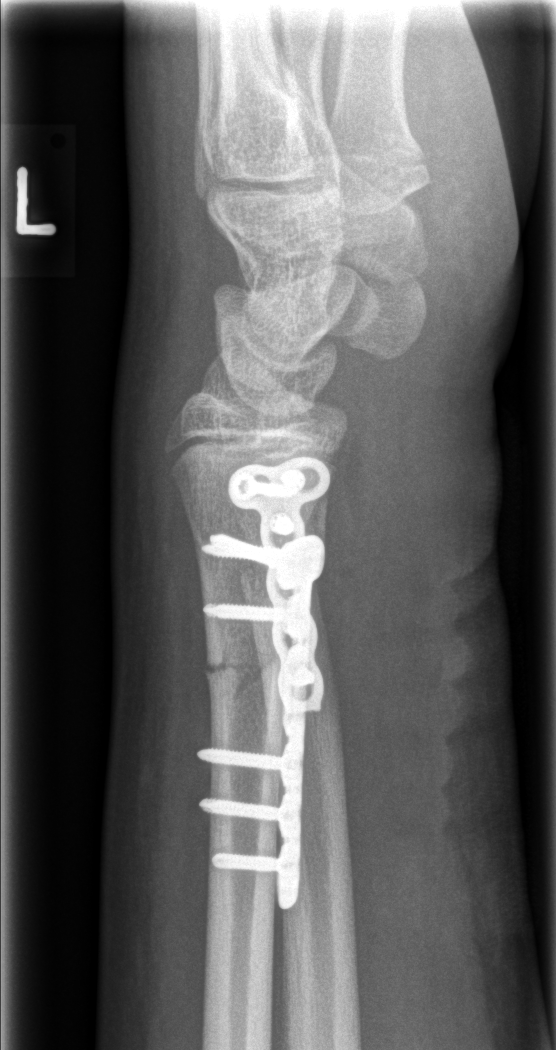
Lat projection; left wrist pediatric wrist radiograph:
Coordinates are [x1, y1, x2, y2] in image pixels.
Two bone fractures at 202,638,294,708; 236,546,331,604.
Hardware: 206,457,331,911.